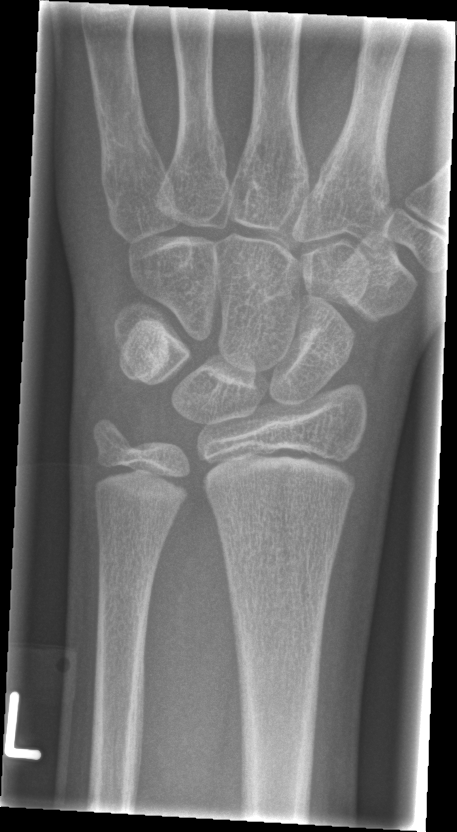

L wrist radiograph | PA/AP | presentation radiograph.
No fracture labeled.